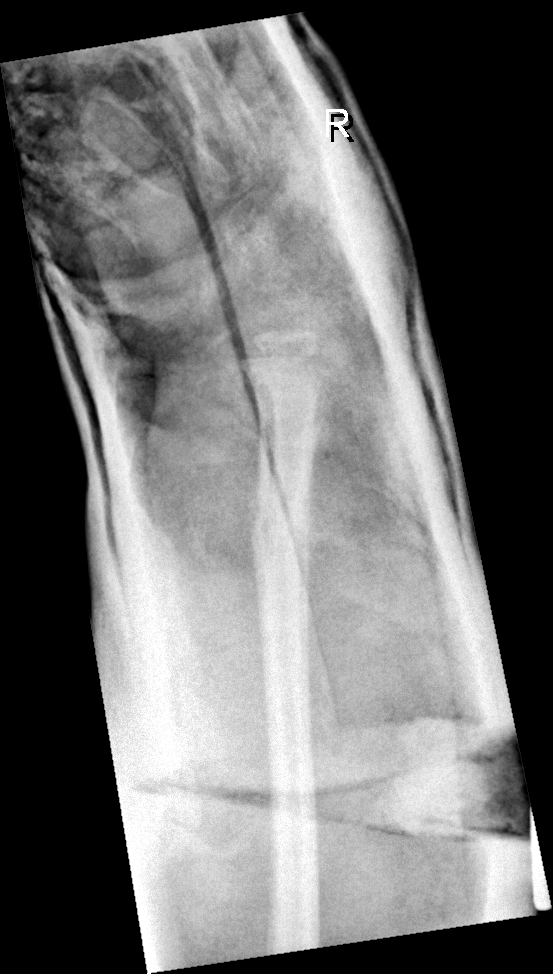 Right wrist X-ray | lat projection | pediatric patient (girl, age 4.2) | Siemens | 553 x 974 px
• Boxes as x1,y1,x2,y2 (top-left / bottom-right, pixel units).
• One fracture at (243, 492, 316, 570).